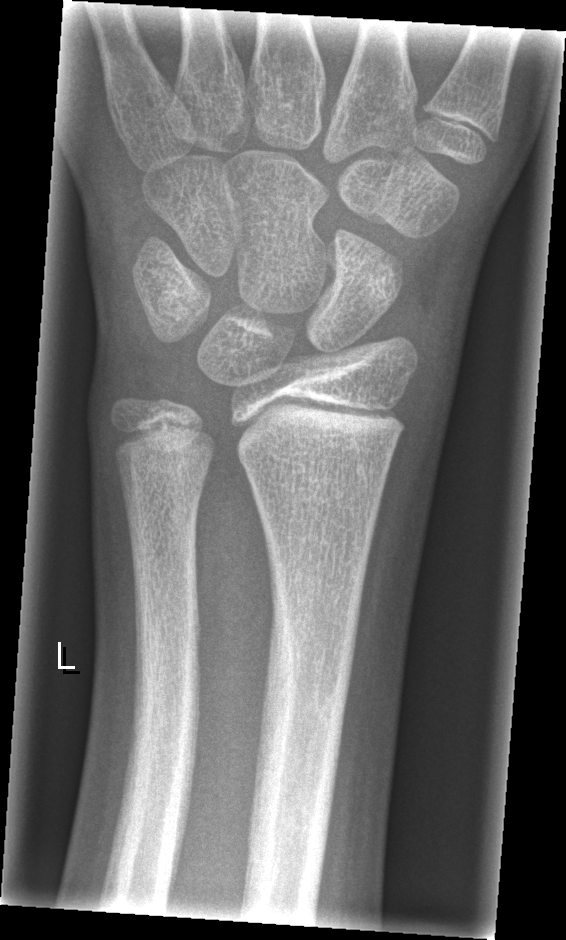 Posteroanterior · L wrist radiograph · 11.9-year-old male · follow-up study · image size 566x940.
Findings: Fracture — 98,609,207,901.